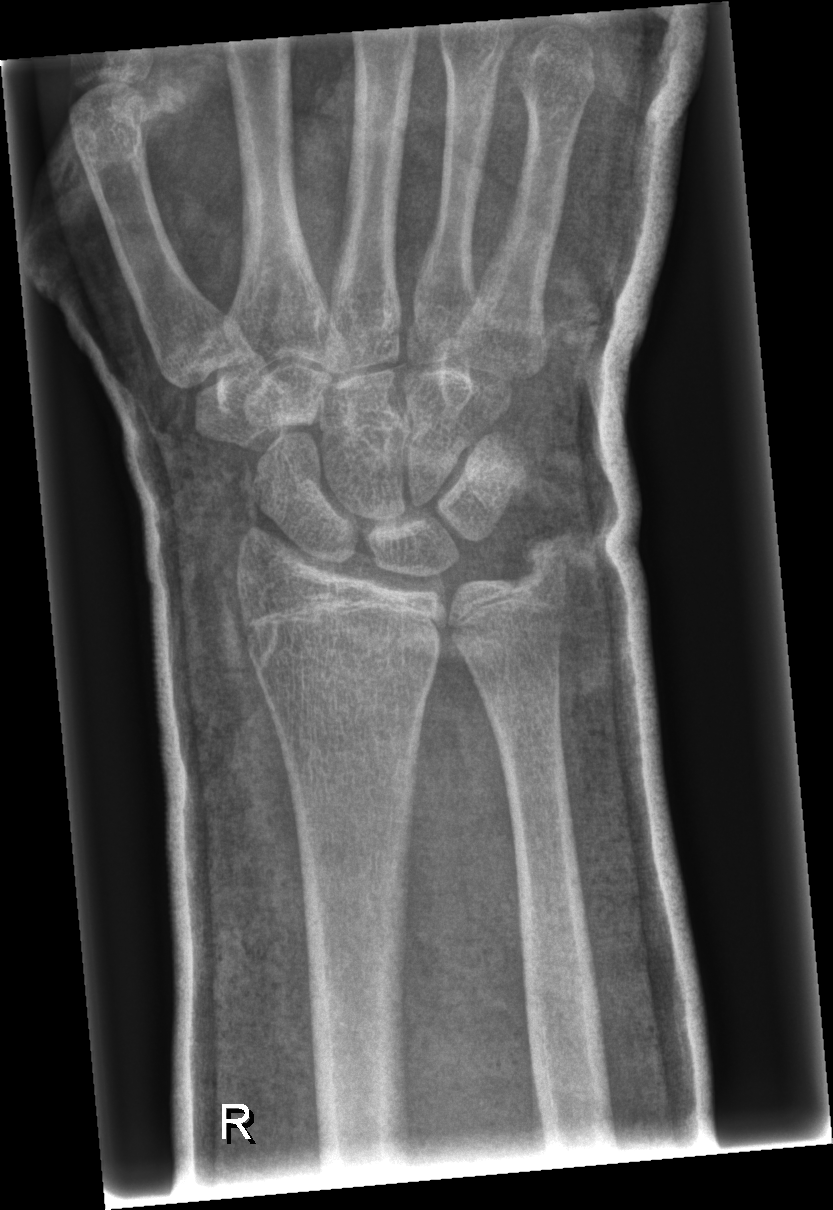
Rt wrist radiograph · PA projection · image size 833x1210:
• Fracture present, though not clearly seen in this view.
• AO code 23r-M/2.1.